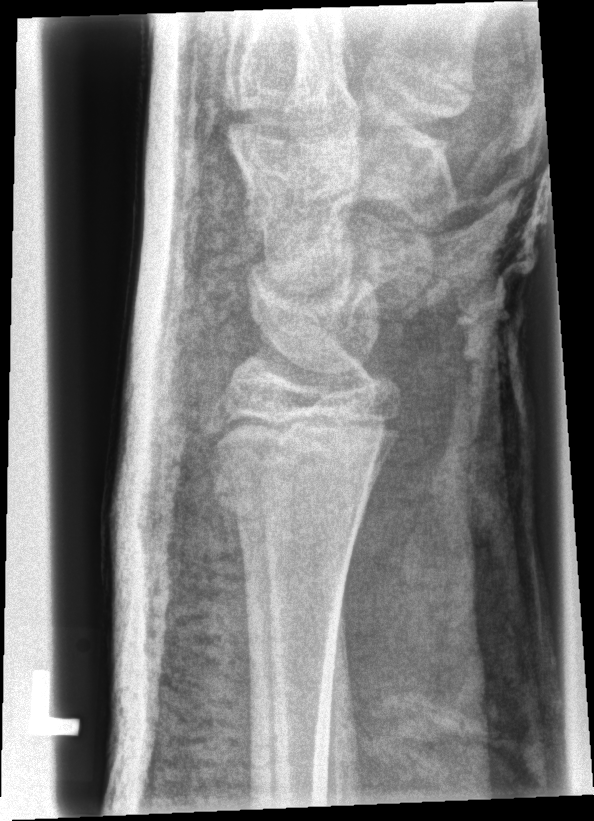 Lateral projection, left wrist XR, cast in situ, 594x821 —
FINDINGS — AO code 23r-M/3.1; 23u-E/7. One Fx at (left=208, top=457, right=381, bottom=541).